Rt wrist X-ray · lateral projection · pediatric patient (boy, age 14.5) · 386 by 768 pixels 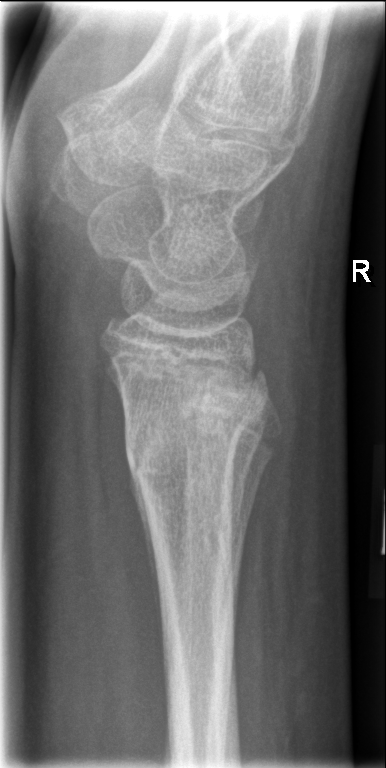
Q: Locate any periosteal reaction.
A: One periosteal reaction at bbox(133, 473, 163, 636)
Q: Any fracture seen?
A: Bone fracture — bbox(117, 340, 274, 496)
Q: Bone density?
A: Osteopenic